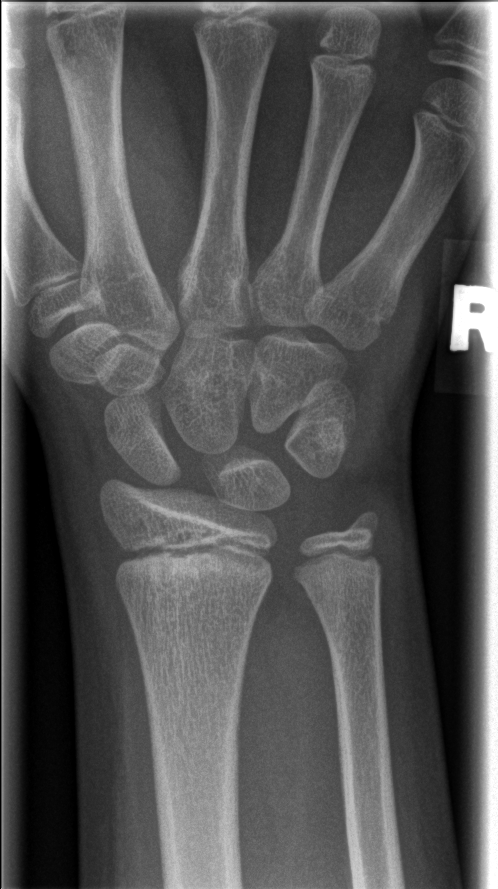

PA/AP, Rt plain radiograph of the wrist, girl, 10.5 yo, Siemens, 71.7 mm image width —
* Fracture: none labeled.